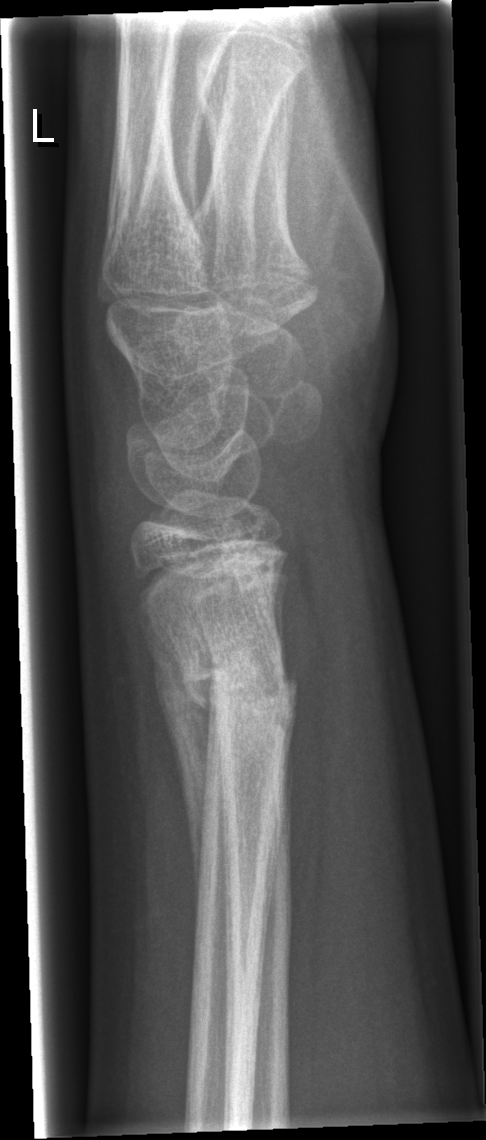
Lateral view | left wrist XR | age 12.8 y, male:
osteopenia = present
periosteal thickening = (140, 594, 212, 948)
AO classification = 23-M/3.1; 23u-E/7
fracture = (175, 645, 300, 732)